AP | left plain radiograph of the wrist | male, 10.3 yo | cast present. 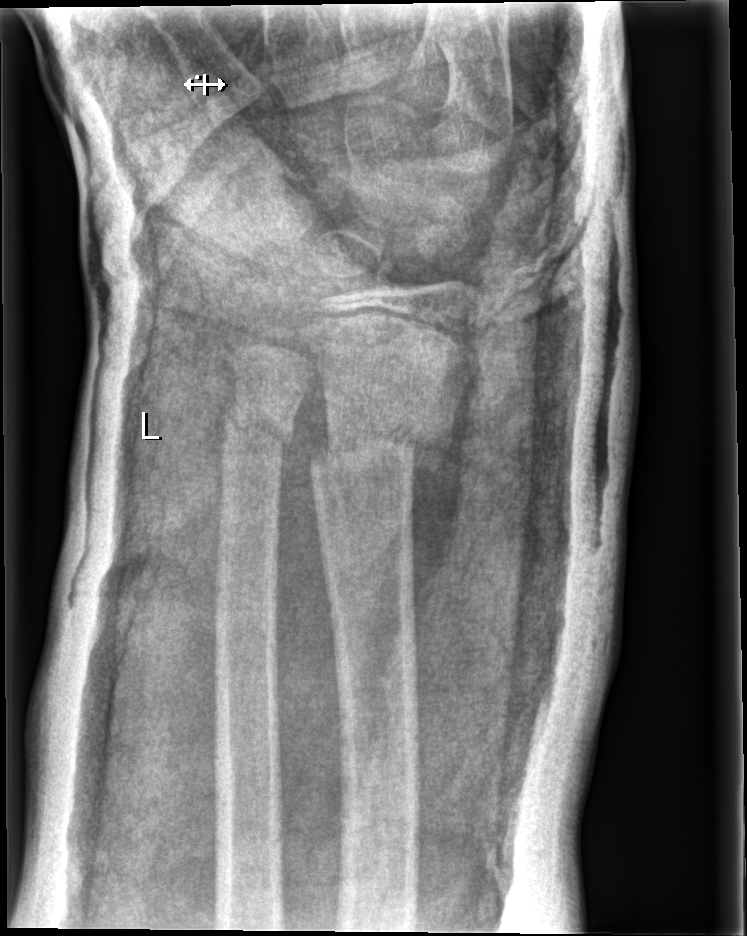

Findings: Fracture identified at bbox(306, 420, 451, 479); bbox(223, 403, 295, 453). AO code 23-M/3.1.